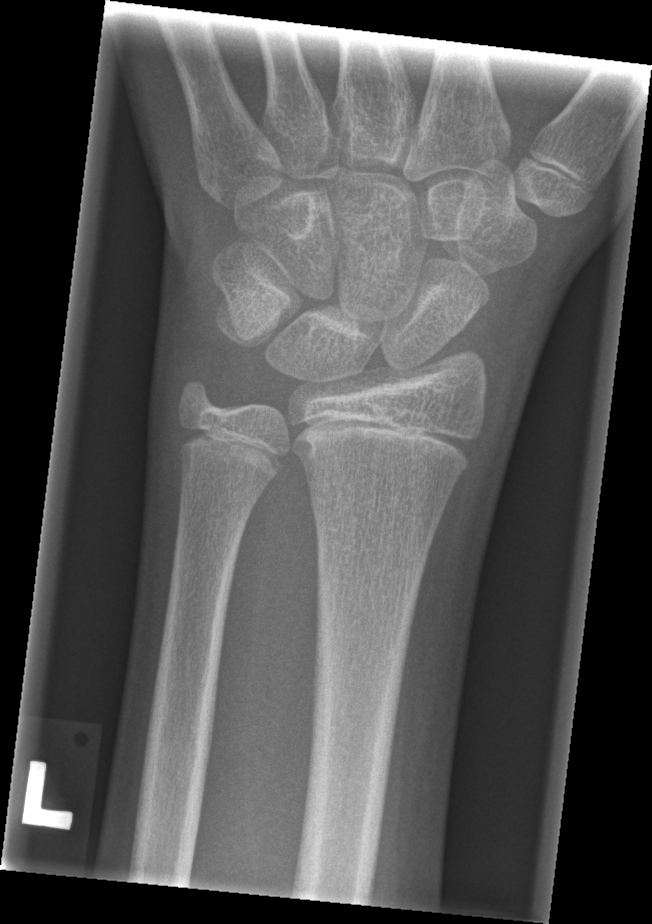

Left wrist pediatric wrist radiograph | posteroanterior view —
FINDINGS — No Fx annotated.